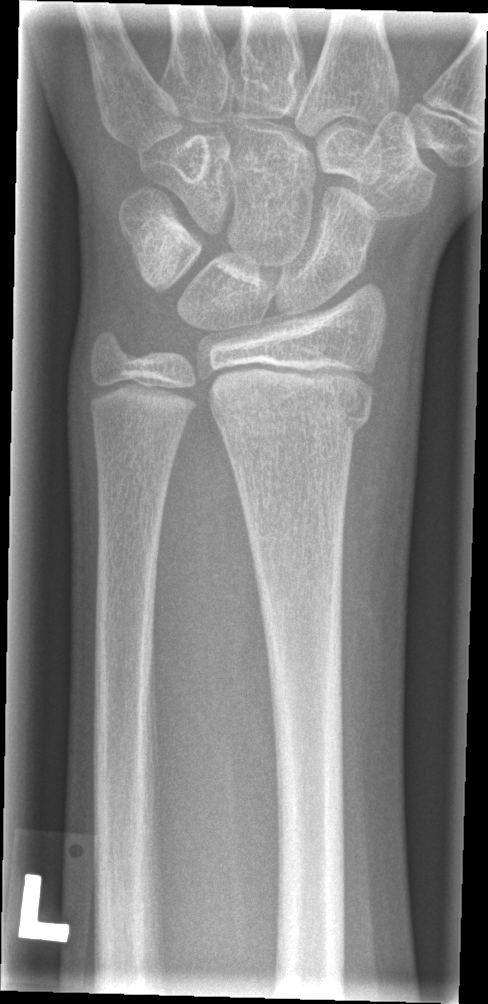

Lt wrist radiograph; AP projection.
AO/OTA classification: 23r-M/2.1. One fracture at <209,392>-<376,448>.